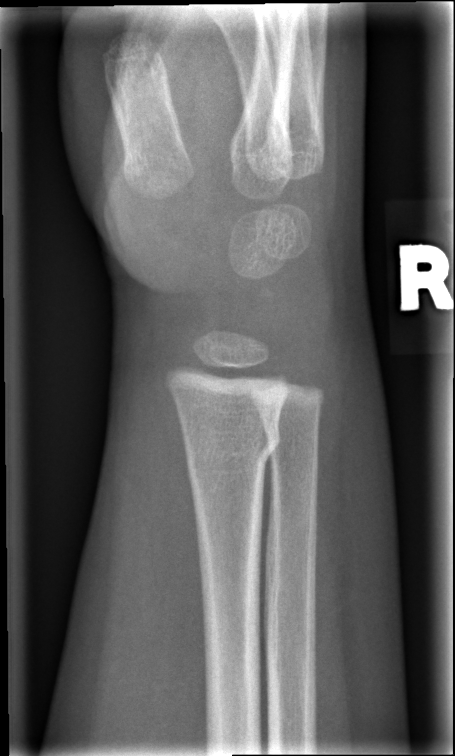
Lateral | Rt wrist plain film | detector: Siemens
Bone fracture: 1 @ [179, 418, 285, 494]